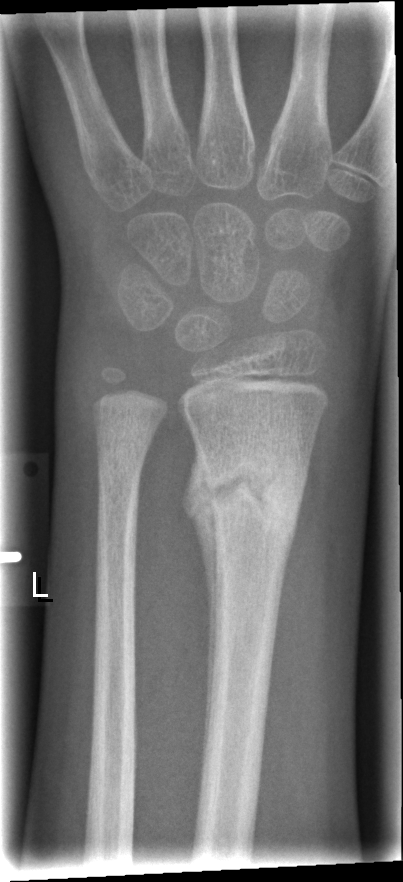

Frontal; L wrist XR:
Periosteal new bone — bbox(180, 437, 222, 753).
One bone fracture at bbox(197, 438, 309, 551).
Decreased bone density (osteopenia).